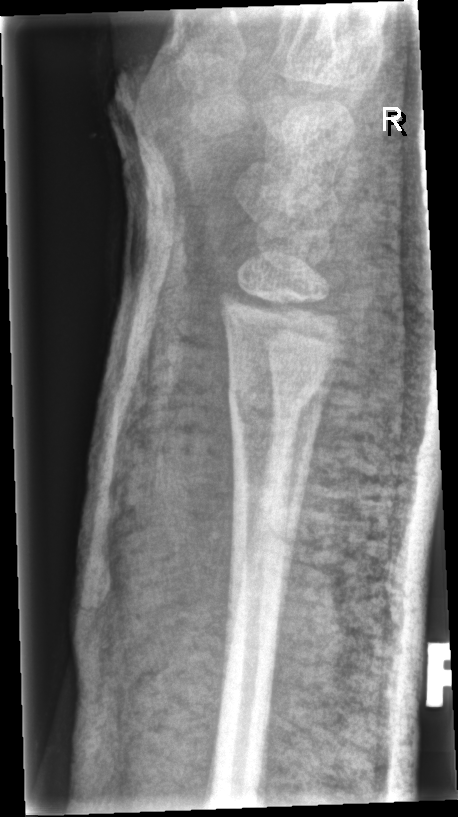 Lateral view; right wrist radiograph; male, 7.7 yo:
* AO/OTA classification: 23r-M/3.1; 23u-M/2.1.
* Bone fracture identified at <222,367>-<319,430>.